L wrist X-ray, posteroanterior projection, pediatric patient (male, age 10.9), subsequent exam —
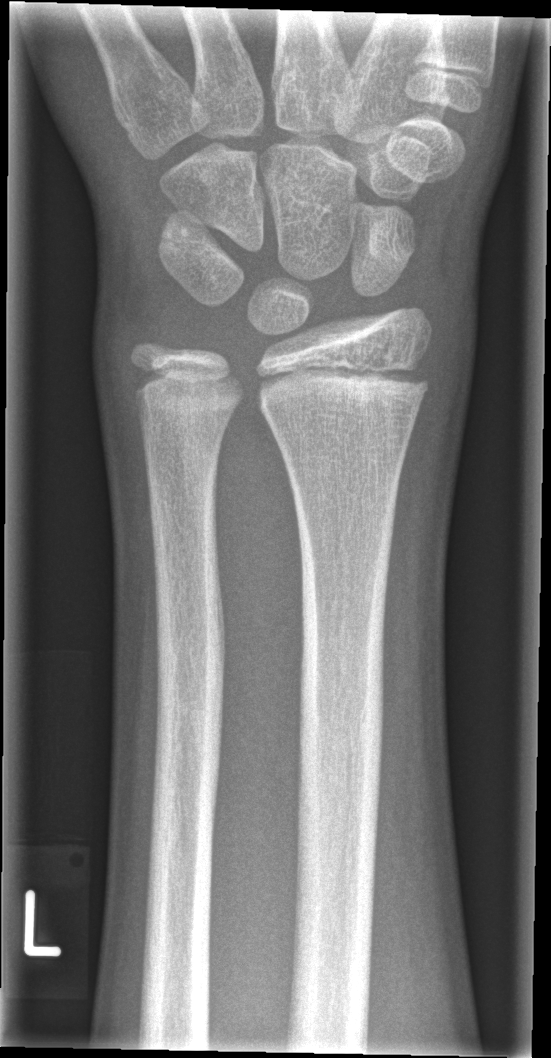

AO classification: 23r-E/2.1
bone fracture: [x1=256, y1=355, x2=439, y2=431]